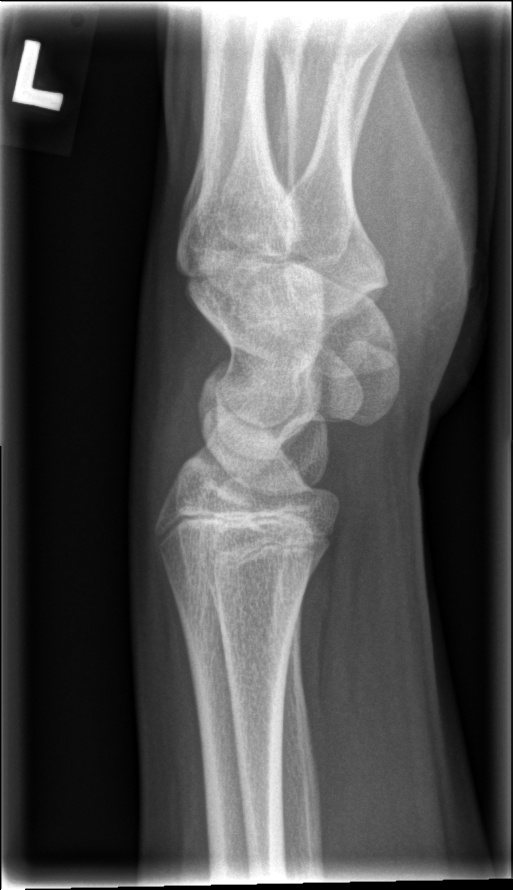 L pediatric wrist radiograph; lateral projection; pediatric patient (female, age 17.7); acquired on Siemens; 513 by 890 pixels
Fracture: none labeled